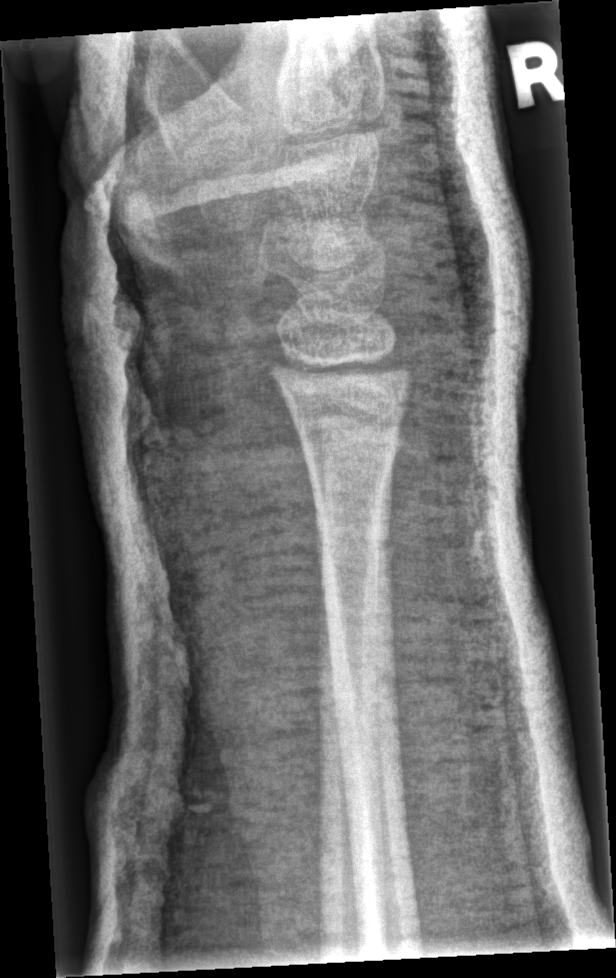

Lat projection, right wrist XR, 9.7y M, cast in situ, image 88.7 mm wide:
Q: Any fracture seen?
A: Fx: present but not clearly seen in this view